Frontal, Lt wrist X-ray, image width 77.2 mm

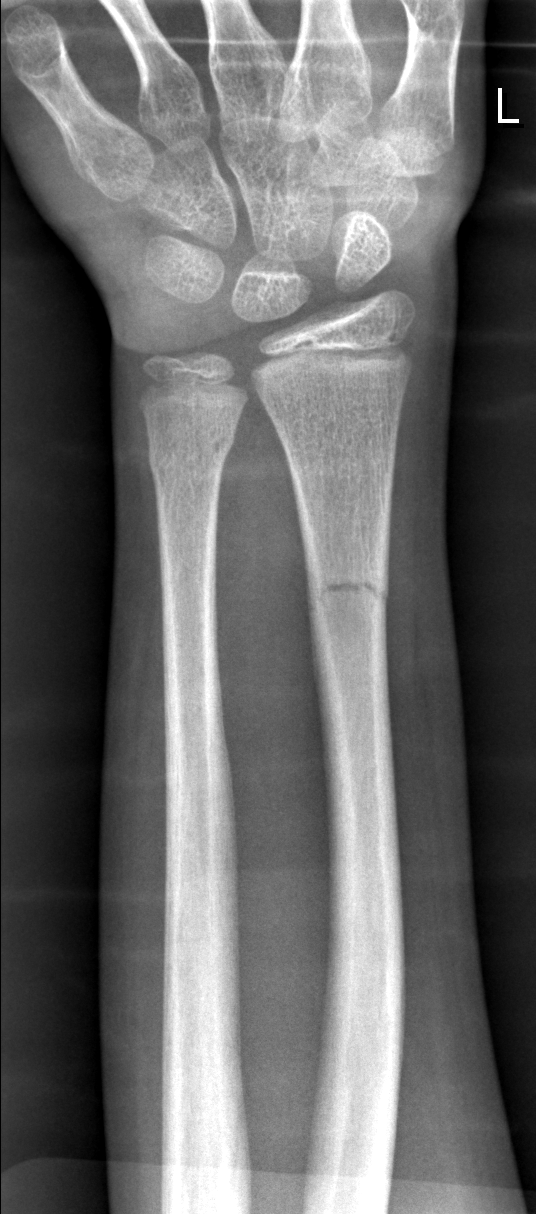
Fracture = [302, 556, 392, 627], [145, 421, 238, 484]
AO code = 22r-D/2.1; 23u-M/2.1